Lateral; left wrist X-ray; 15.2y M:
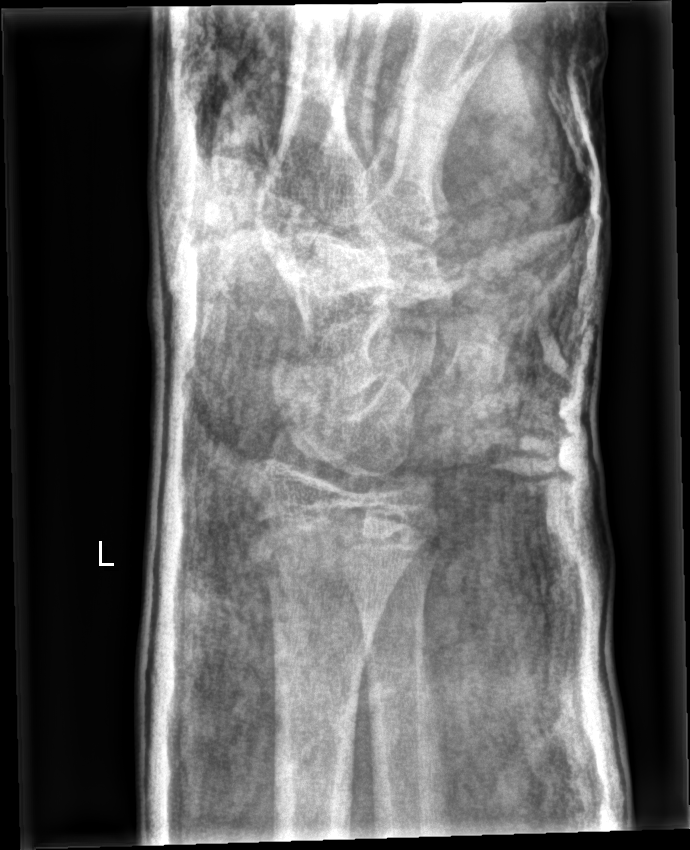
FINDINGS — Bone fracture: (left=244, top=500, right=431, bottom=589).